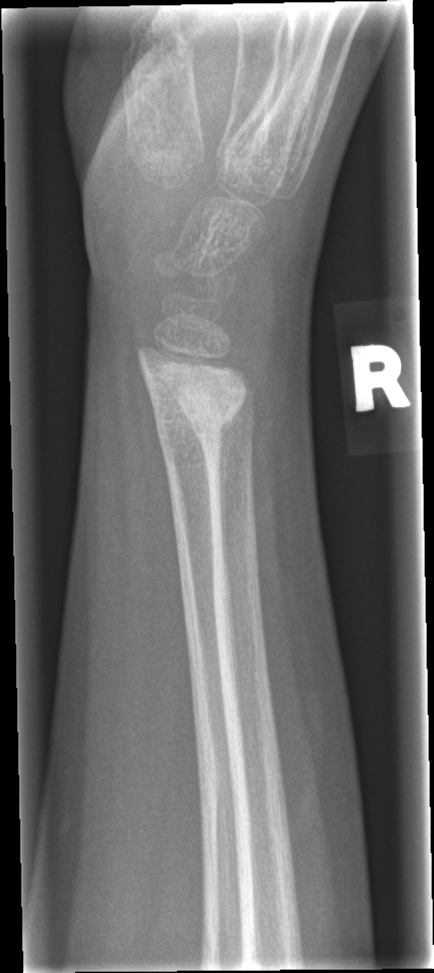 Lat view · right wrist plain radiograph of the wrist
Findings: Reduced bone mineral density. One Fx at [132, 343, 249, 442]. AO code 23r-E/2.1; 23u-M/2.1.